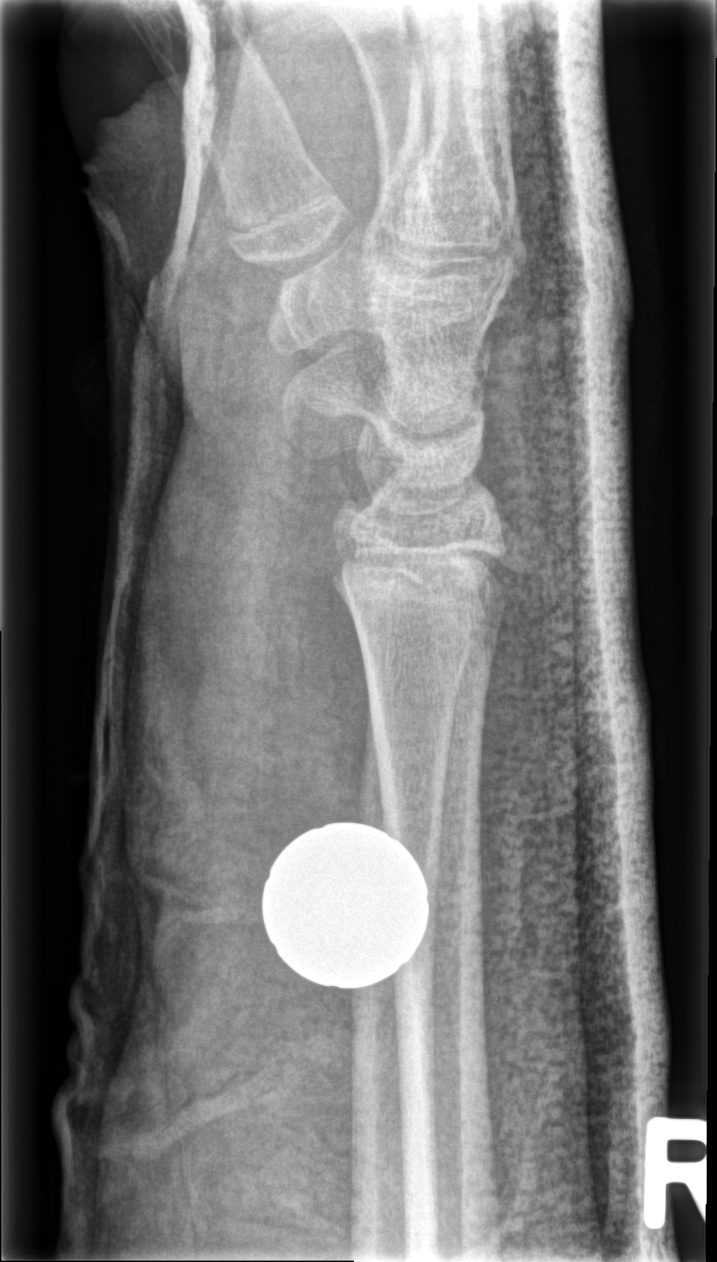 R wrist X-ray; lat; male, 15.2 yo; follow-up; in cast; Siemens:
- One metallic implant at [258, 817, 431, 992].
- AO/OTA classification: 23r-E/2.1; 23u-E/7.
- One Fx at [327, 536, 518, 610].